Lat view; L pediatric wrist radiograph; 7.1y F; image 47.2 mm wide 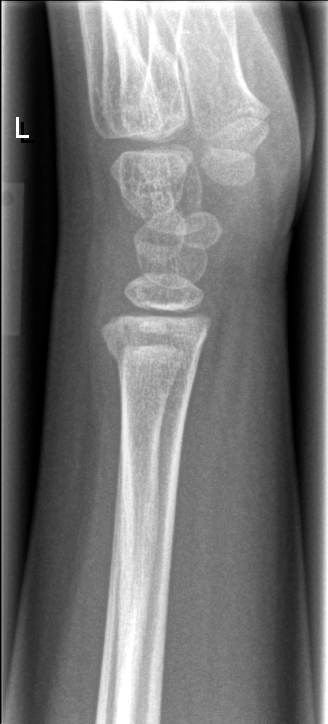
AO/OTA = 23r-M/2.1
fracture = 1 @ [104, 329, 208, 381]